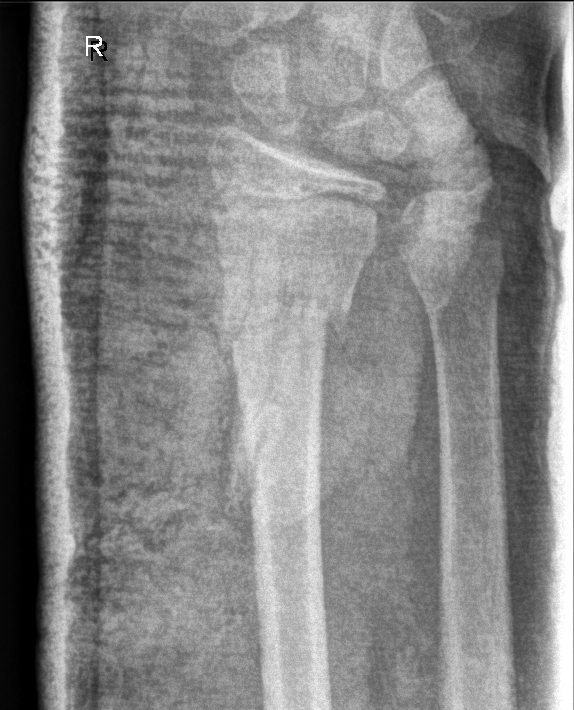

AP projection; Rt plain radiograph of the wrist; age 9.5 y, girl; imaged through cast
Bounding boxes in image-pixel xyxy. Fx identified at (214, 277, 355, 347) (410, 249, 510, 325). AO/OTA classification: 23r-M/3.1; 23u-M/2.1.